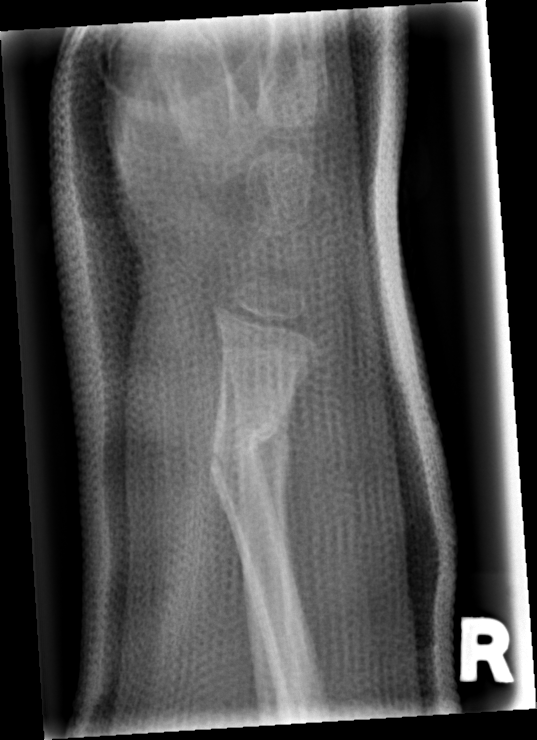

Lat | right plain radiograph of the wrist | male, 2.8 yo | 537 by 740 pixels:
Bone fracture: (204, 410, 287, 492).